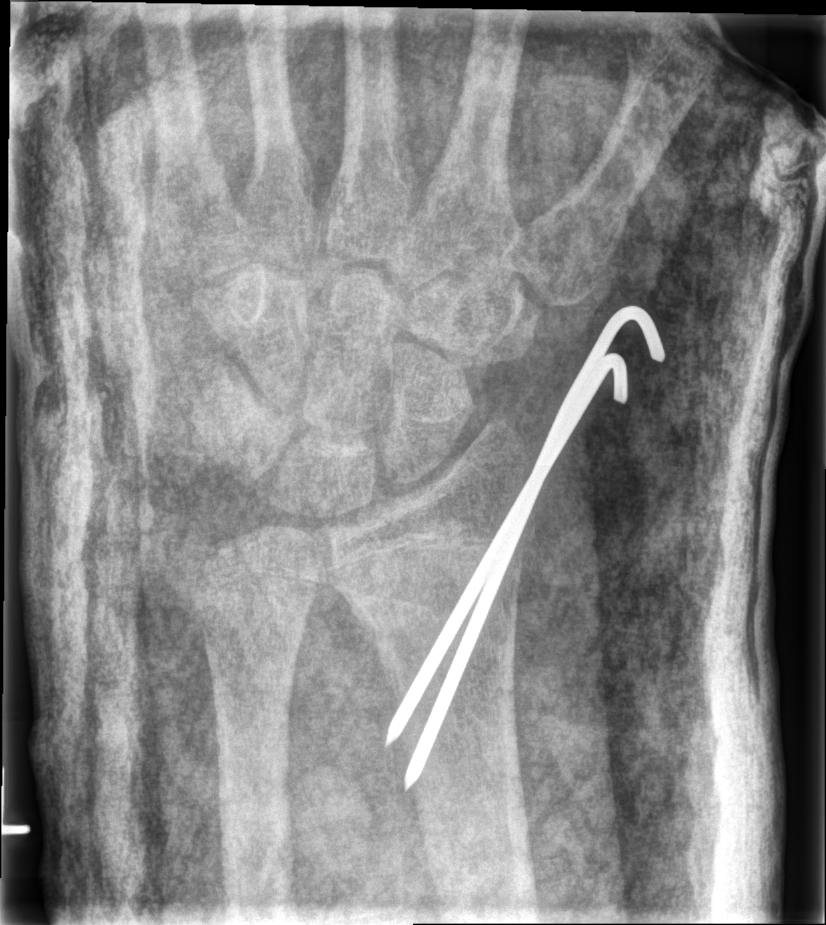 PA/AP | L wrist X-ray | male, 17 yo | subsequent exam:
FINDINGS: One metal at 385,308,667,793. AO/OTA classification: 23r-M/3.1. Bone fracture: 344,549,523,652.